Right wrist plain film, AP

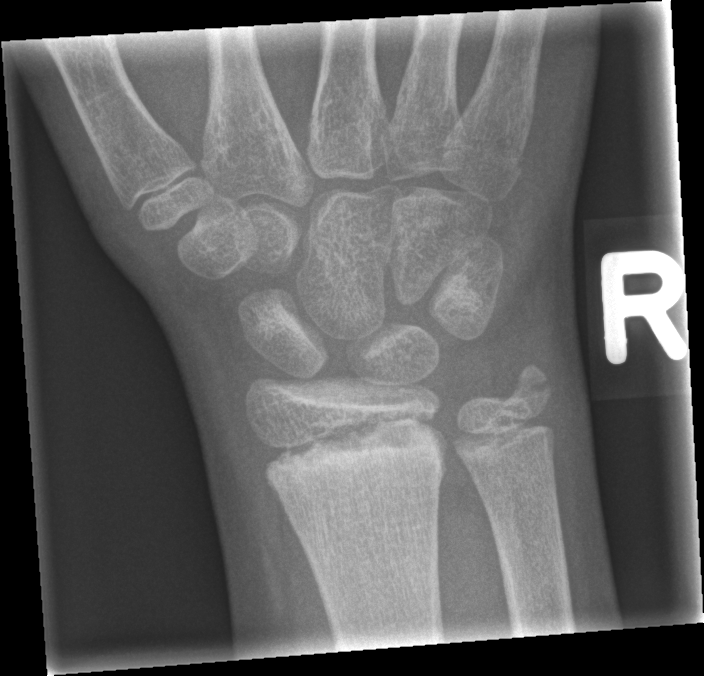 (coordinates are [x1, y1, x2, y2] in image pixels)
Bone fracture = 2 @ (257, 408, 451, 503) (505, 361, 559, 417)
AO classification = 23r-E/1; 23u-E/7